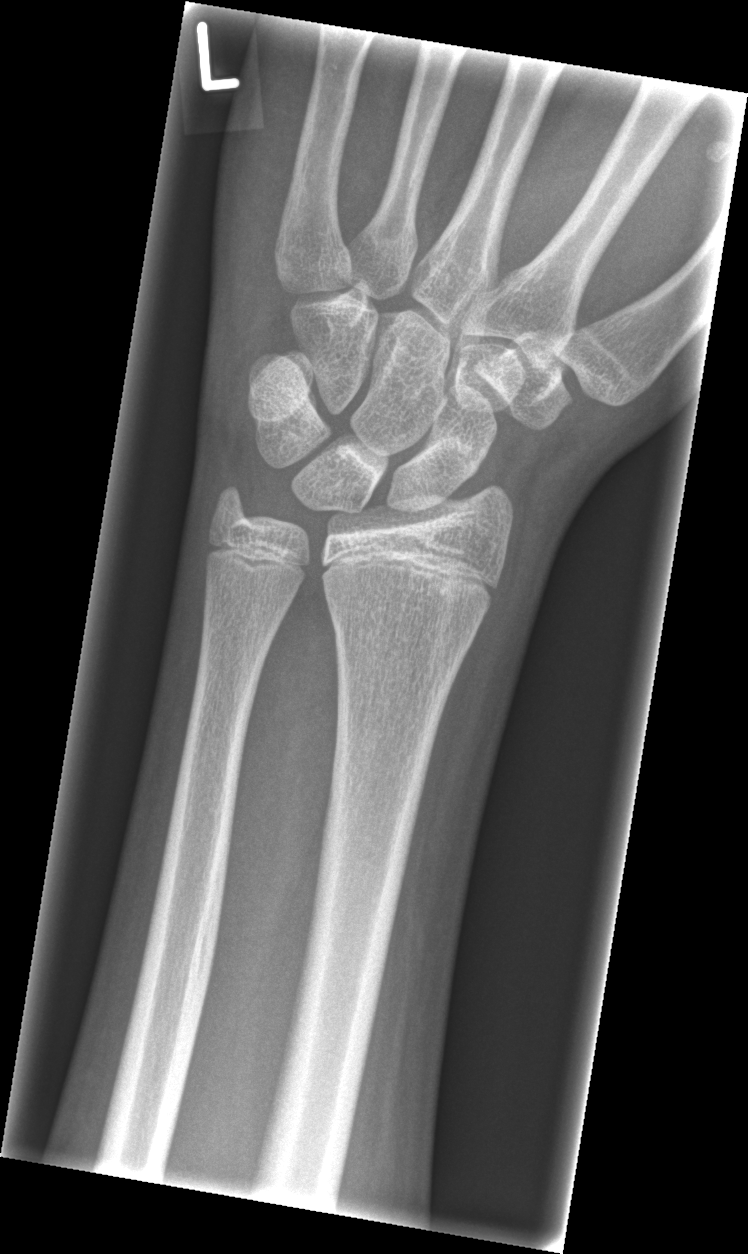
PA/AP projection, Lt plain radiograph of the wrist
- No fracture annotation.